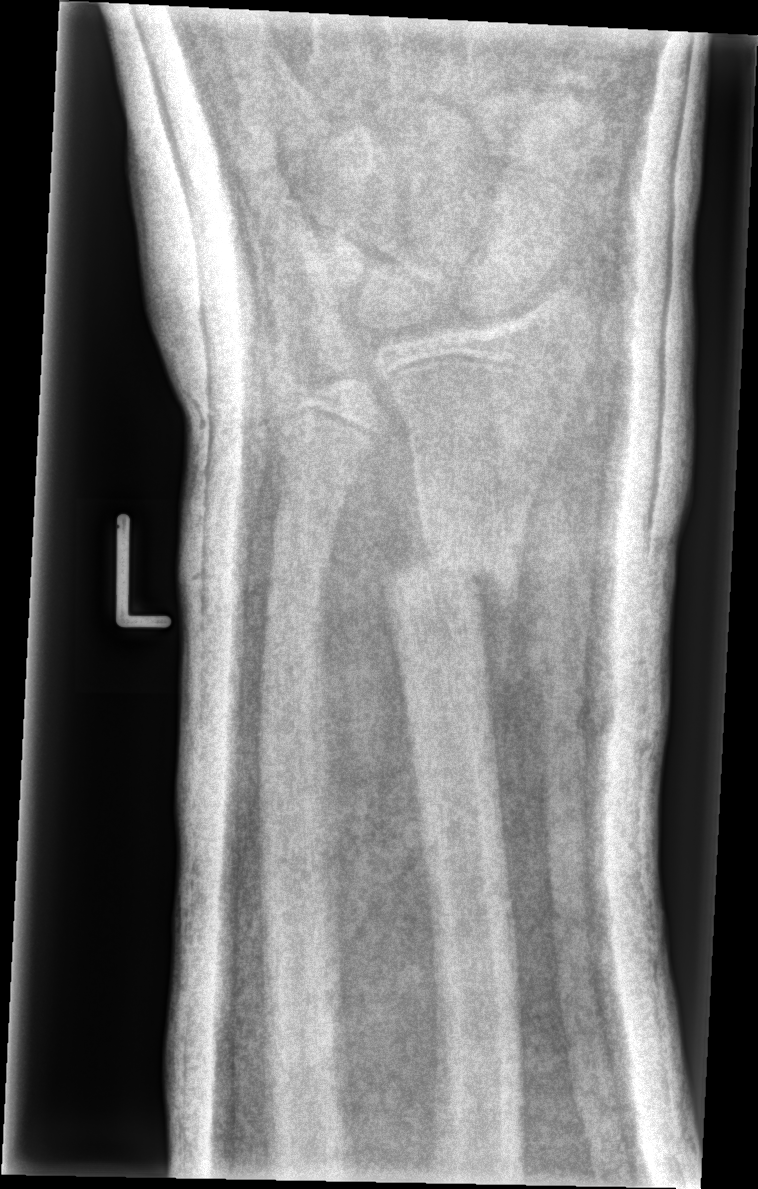
AP, left wrist XR, boy, 13.5 yo, follow-up, imaged through cast, 109.2 mm image width, 758 x 1189 px —
Findings: Fracture classified AO/OTA 23r-M/3.1. Fracture identified at [375, 547, 523, 613].